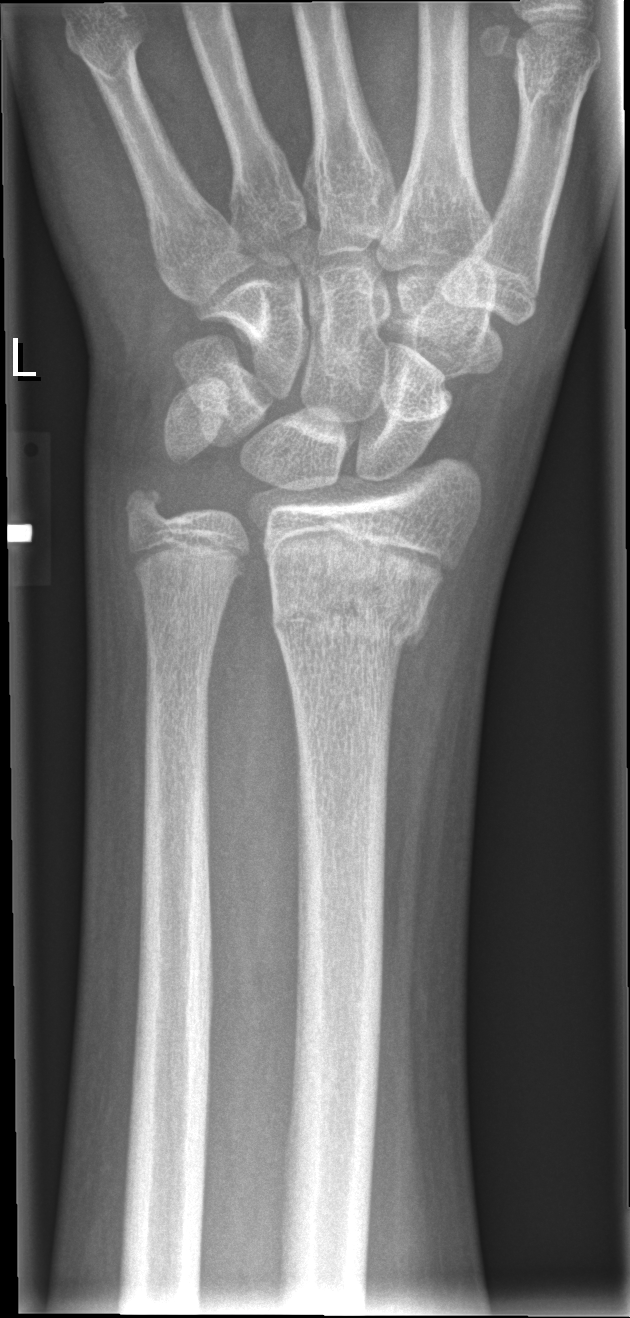 AP projection; left wrist plain film; 15.1y M; 90.7 mm image width.
Coordinates are [x1, y1, x2, y2] in image pixels.
Fractures — (left=268, top=563, right=433, bottom=671); (left=115, top=475, right=179, bottom=536).